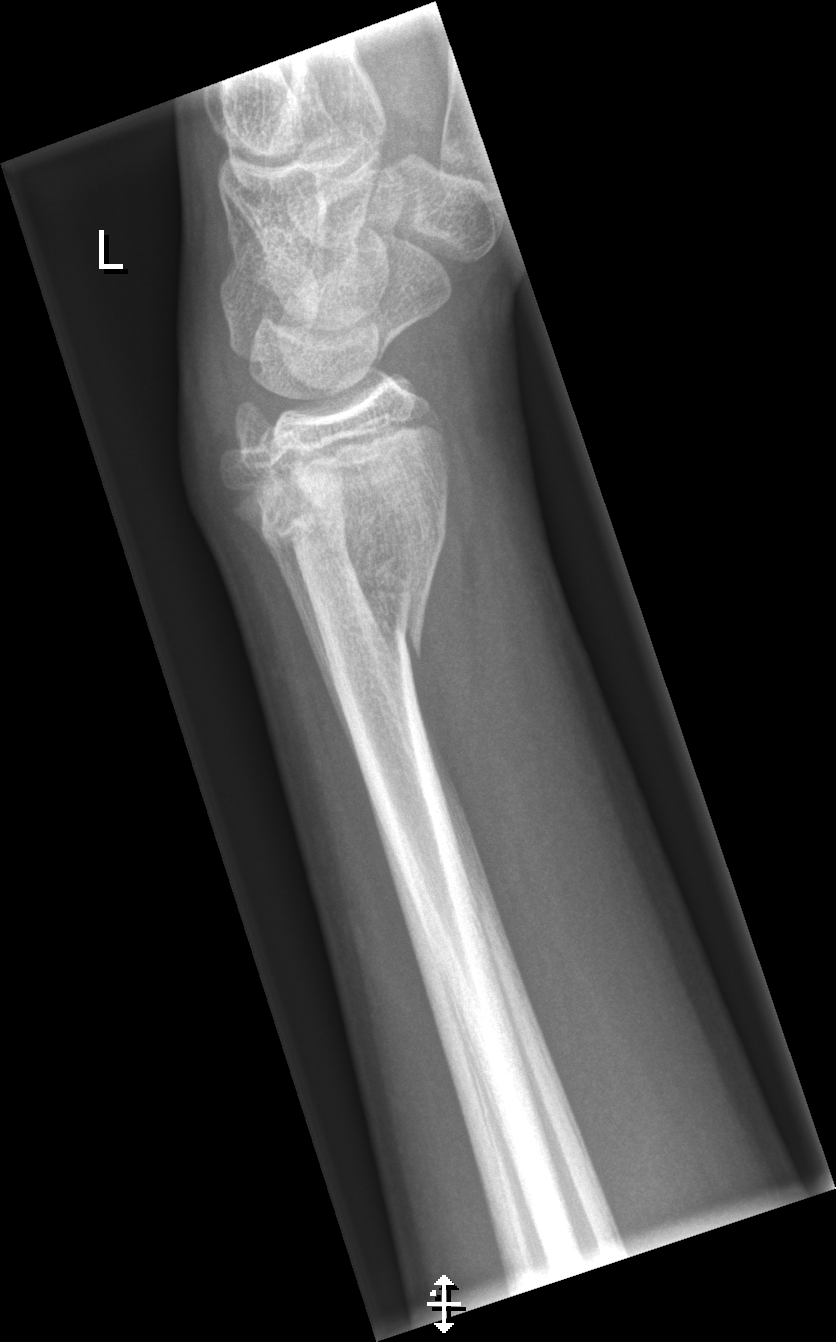

Left wrist plain radiograph of the wrist; lat; male, 13.2 yo:
AO code 23r-M/3.1; 23u-M/2.1; 23u-E/7.
Fx identified at <257,454>-<452,663>.